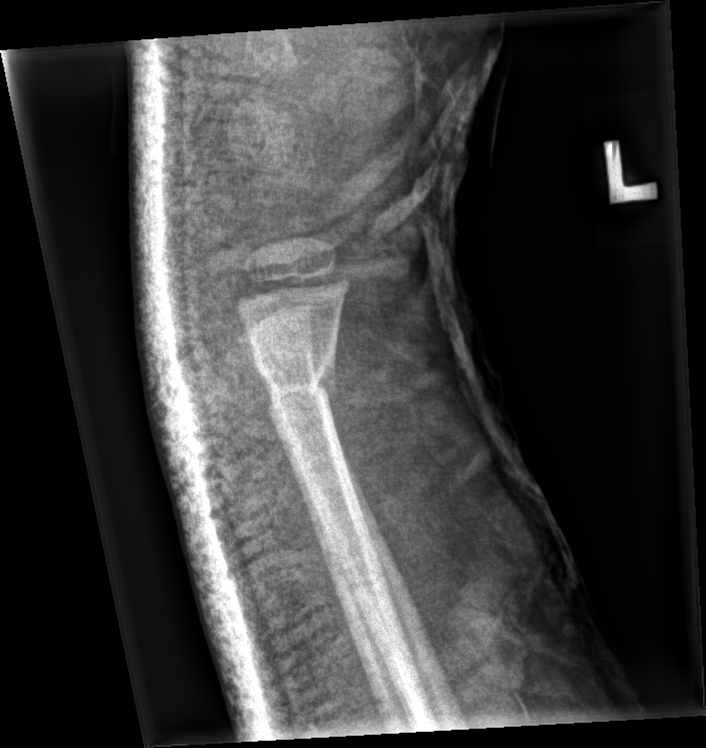

Lateral projection · Lt plain radiograph of the wrist · pediatric patient (male, age 7.6) · imaged through cast
FINDINGS: Fracture identified at 251 347 340 420.